L wrist X-ray, lat view, initial study, image width 54.9 mm 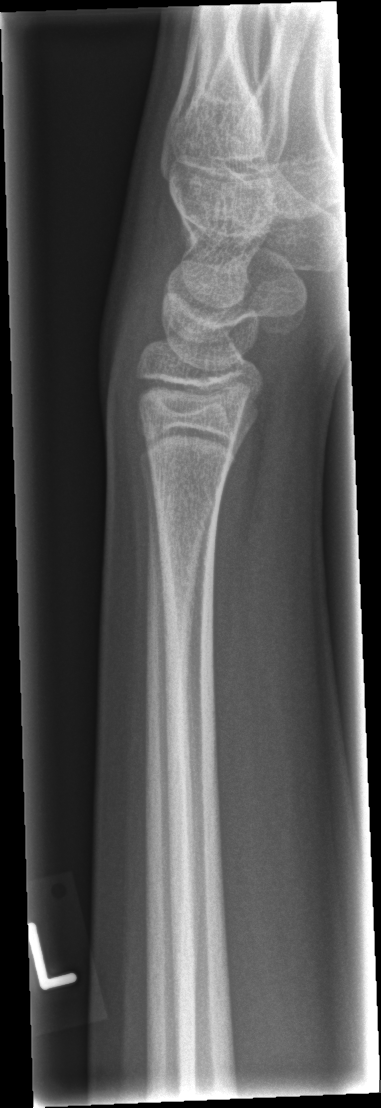 bone fracture = none labeled